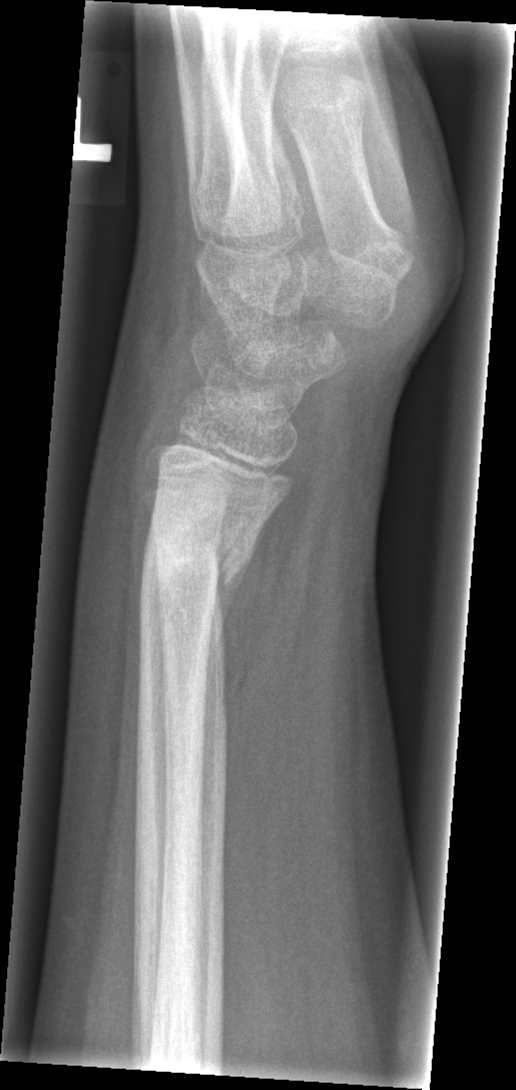
Left wrist plain film · lat · 12.5-year-old boy:
(boxes as x1,y1,x2,y2 (top-left / bottom-right, pixel units))
osteopenia = present
fracture = 1 @ [x1=134, y1=512, x2=263, y2=624]
periosteal reaction = [x1=205, y1=515, x2=271, y2=703]